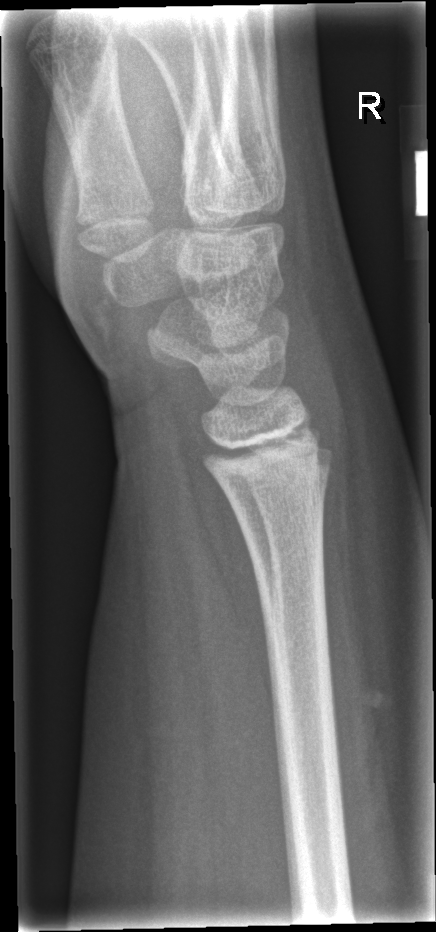

Right wrist X-ray; lat projection; age 7.9 y, girl; initial study.
FINDINGS: No Fx annotated.